Frontal view | Lt wrist plain film | 11.4y F:

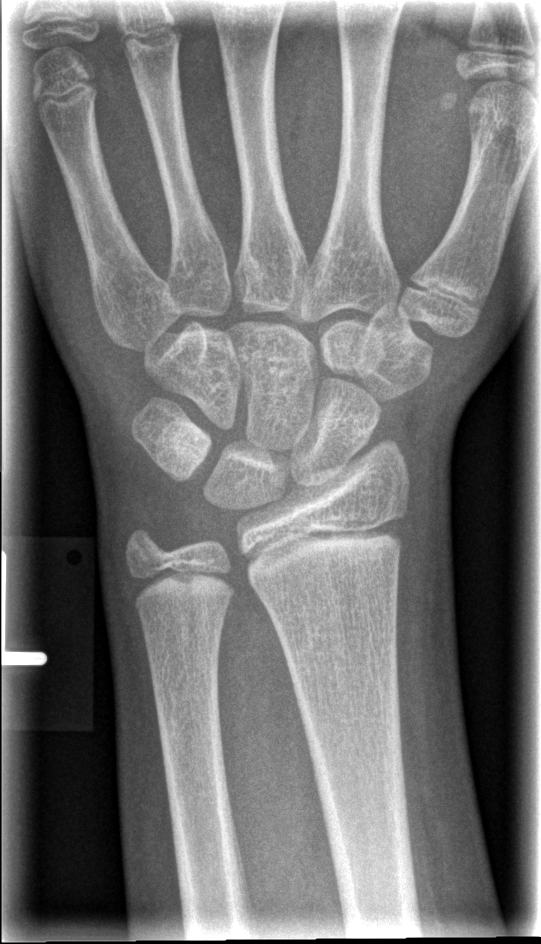

Q: Any fracture seen?
A: No fracture labeled